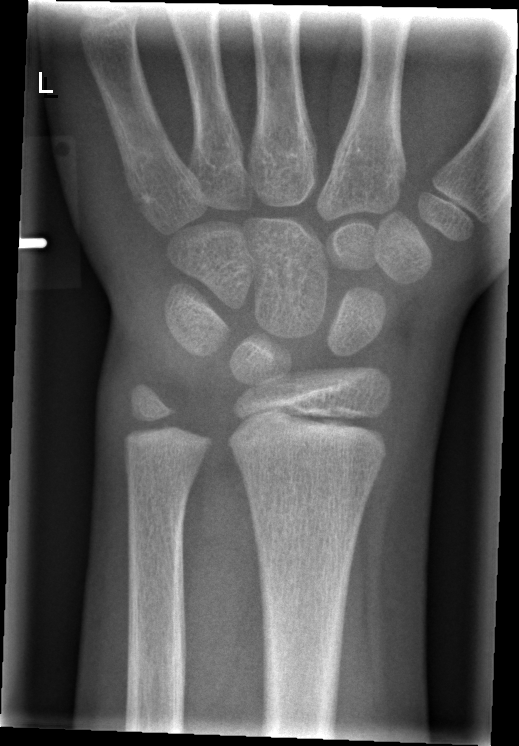

Frontal · Lt wrist plain film · pediatric patient (girl, age 8.3) —
Findings: Fracture present, but no bounding box because it is not clearly seen in this view. Fracture classified AO/OTA 23r-M/2.1.